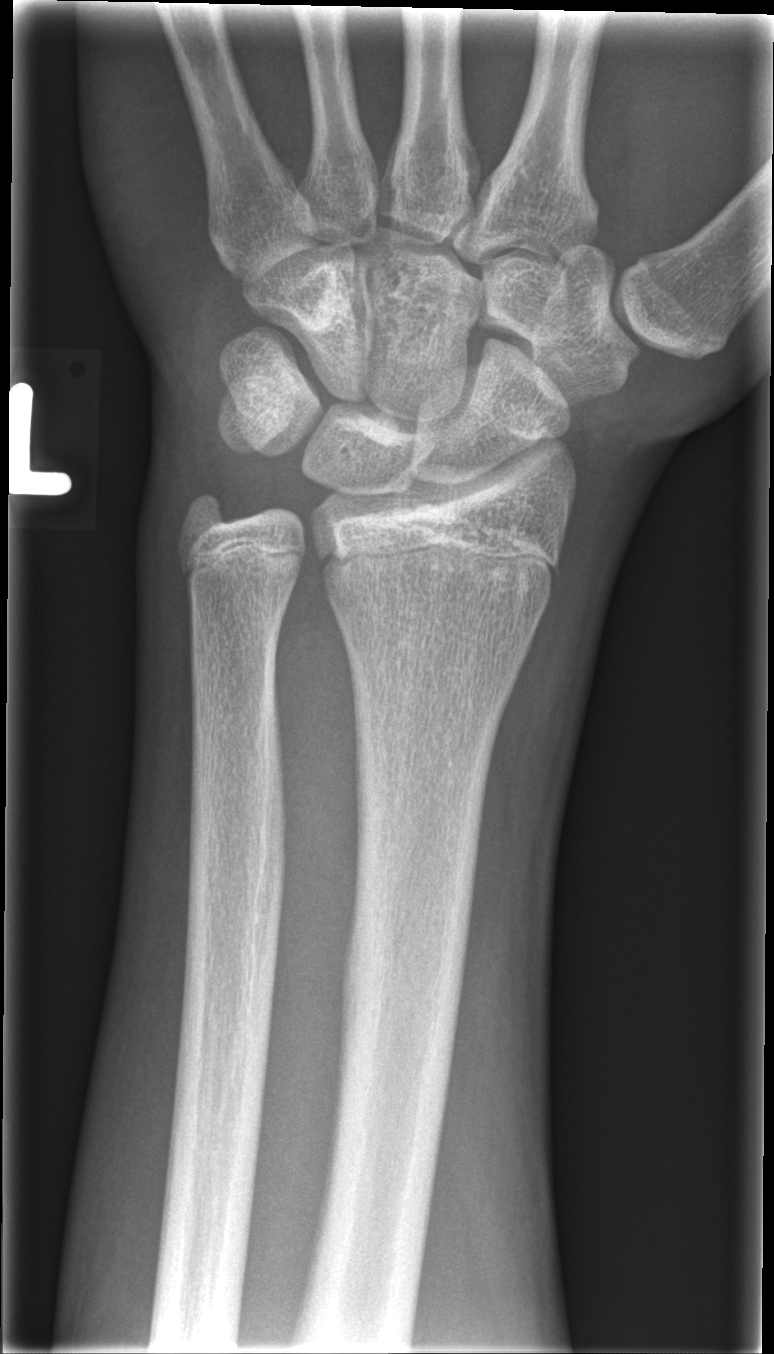 Left wrist plain radiograph of the wrist; posteroanterior; diagnosis uncertain; 774 by 1354 pixels
Q: Fracture present?
A: No fracture labeled